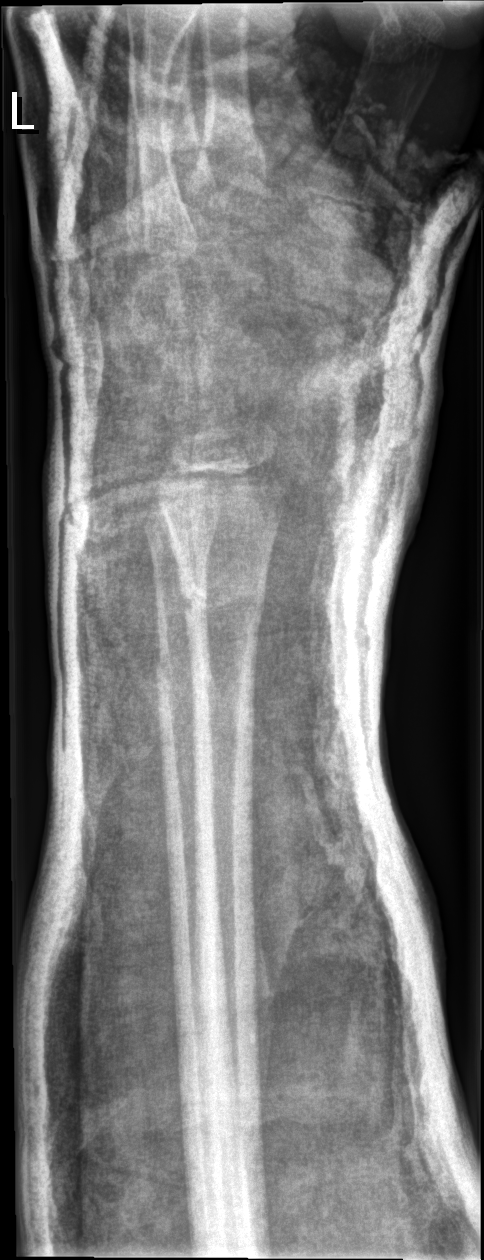
Lateral | Lt wrist XR | subsequent exam
AO code: 23r-M/3.1; 23u-M/2.1
fracture: <171,560>-<273,647>; <151,642>-<217,702>